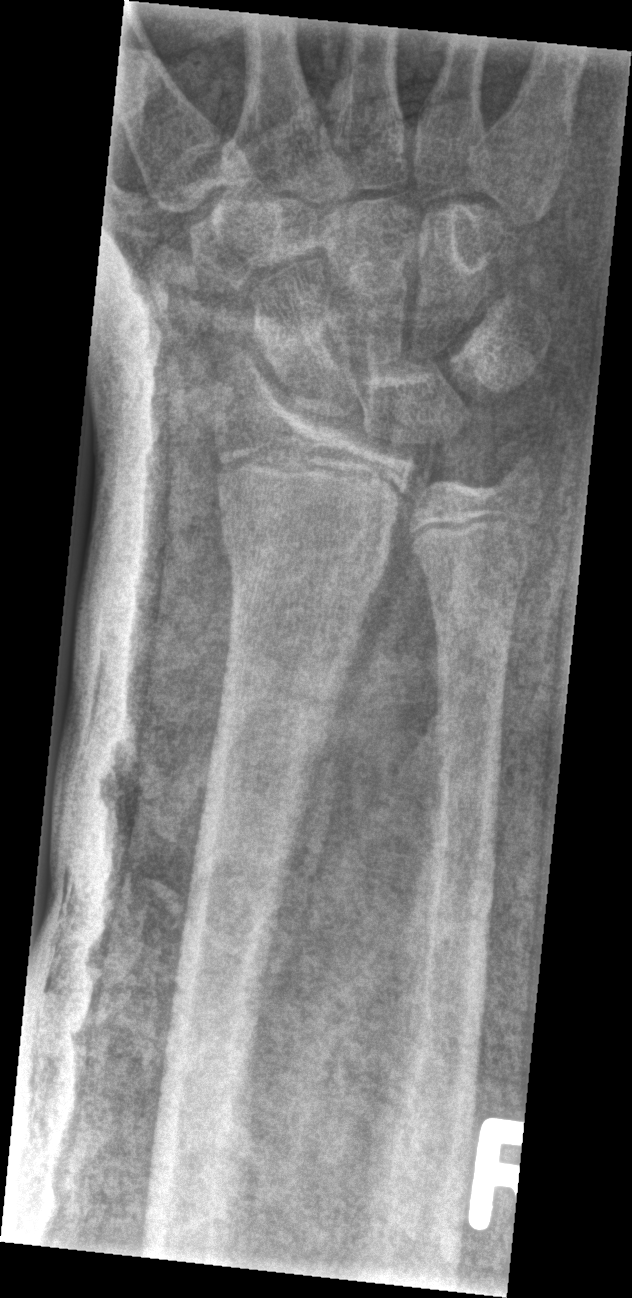 Right wrist XR, PA/AP projection, pediatric patient (male, age 16.2), cast present:
AO classification = 23r-M/2.1; 23u-E/7
Fracture = 209,511,397,593